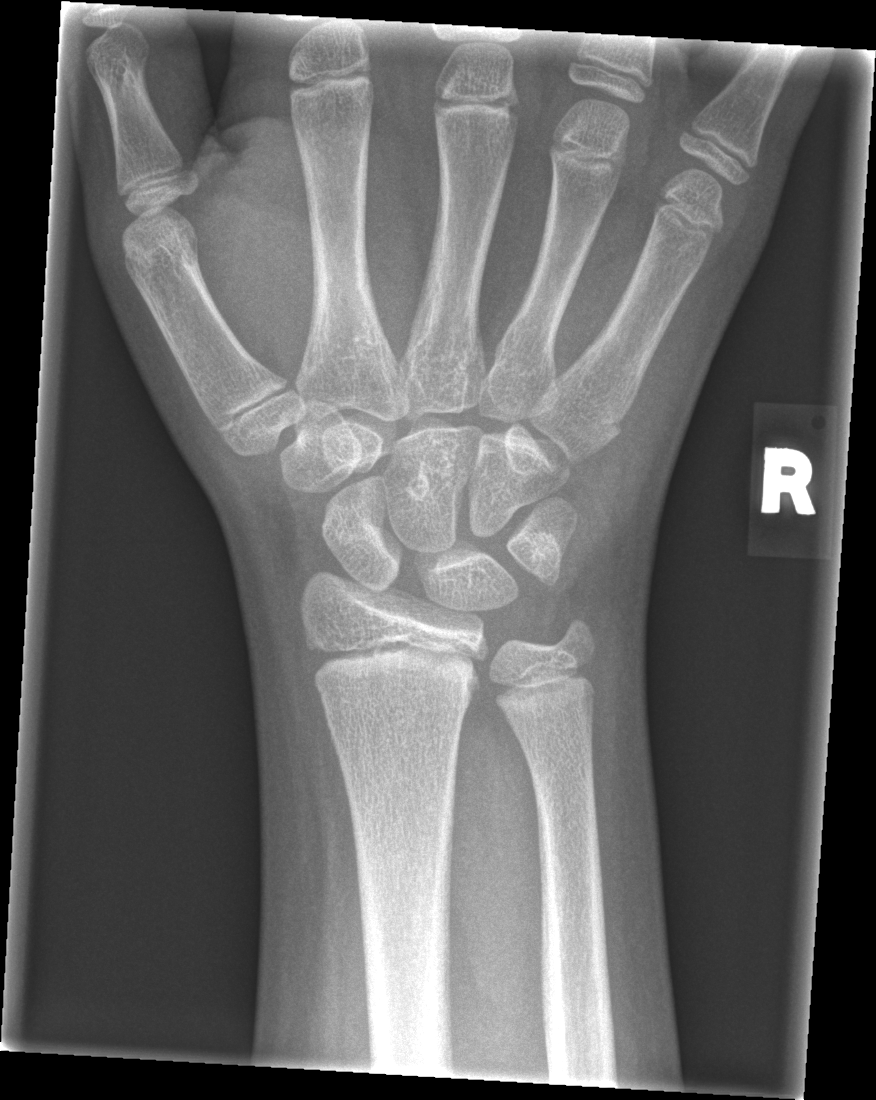 Right wrist plain radiograph of the wrist · frontal view · presentation radiograph.
fracture: none labeled